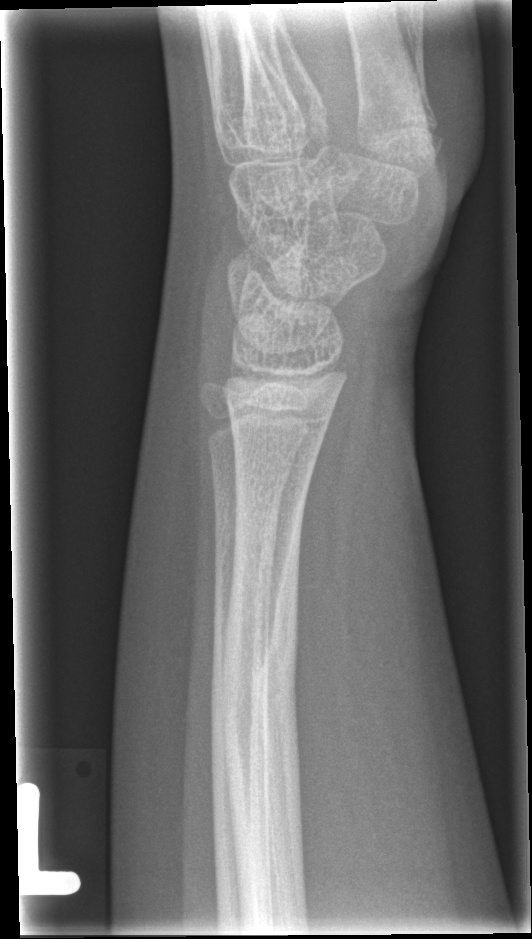 Lat view; Lt wrist X-ray; 76.6 mm image width
(bounding boxes in image-pixel xyxy)
fracture: 222 501 306 923